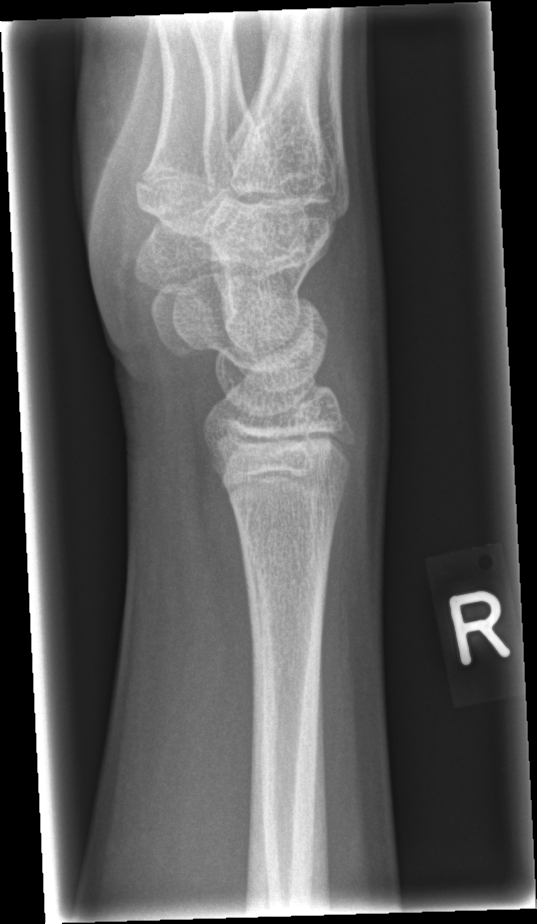 Lateral · Rt pediatric wrist radiograph · age 11.7 y, female · Siemens · image 77.3 mm wide:
Fx: none.